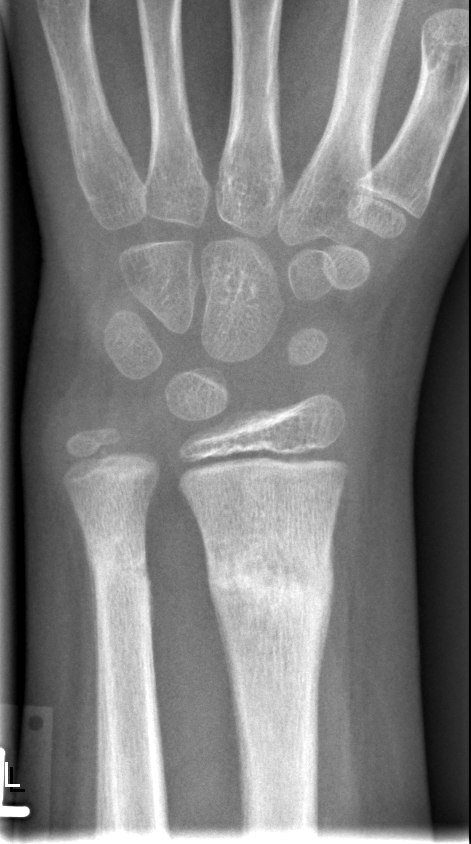

Lt plain radiograph of the wrist · PA/AP · 8.6-year-old boy:
FINDINGS — Decreased bone density (osteopenia). Two fractures at (202, 544, 337, 641) (88, 537, 152, 598). AO/OTA classification: 23-M/2.1.